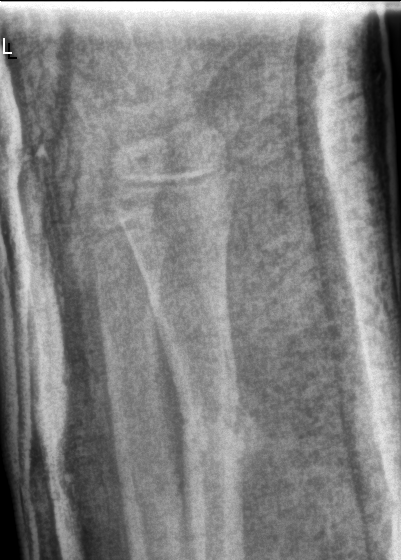 Left wrist radiograph; lat view; boy, 11 yo; follow-up; cast in situ; Siemens; image width 57.7 mm —
(coordinates are [x1, y1, x2, y2] in image pixels)
Periosteal thickening = [x1=235, y1=381, x2=266, y2=482]
Bone fracture = [x1=173, y1=393, x2=255, y2=470]